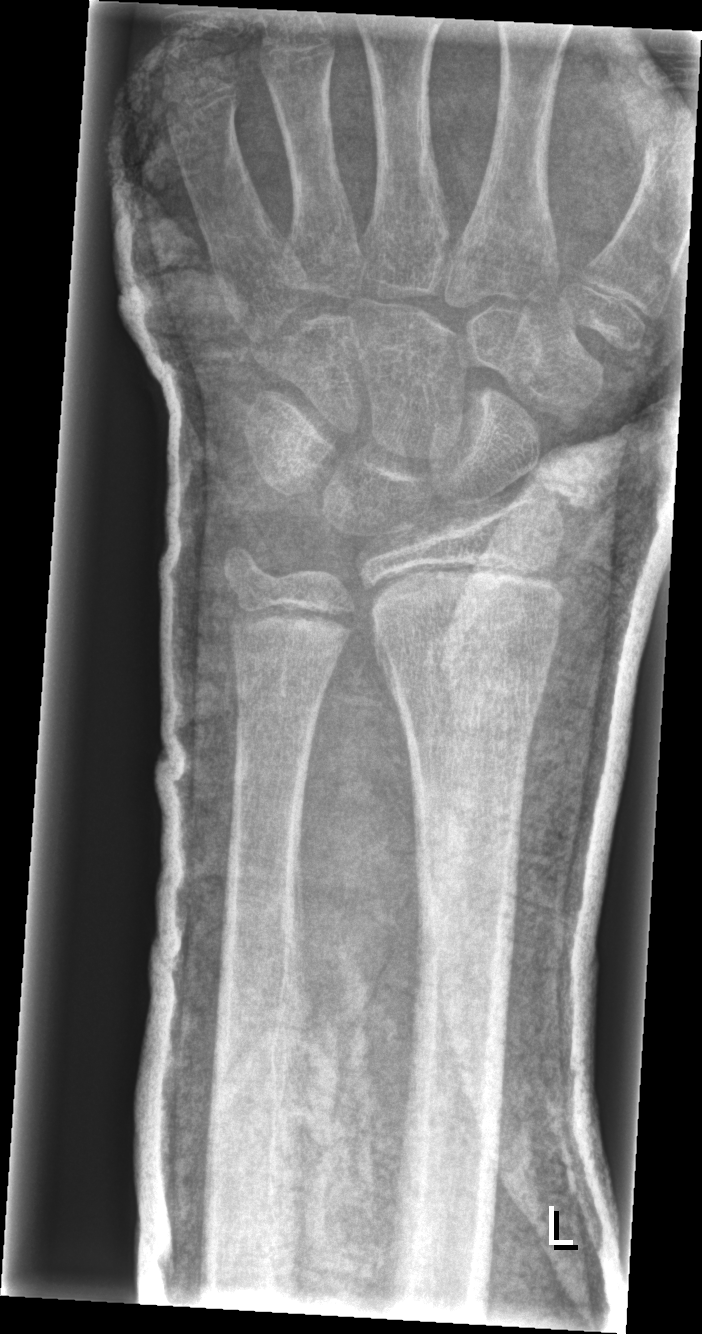
PA · L wrist plain film · cast present · 702x1334
AO code = 23-M/3.1
Bone fracture = present but not clearly seen in this view